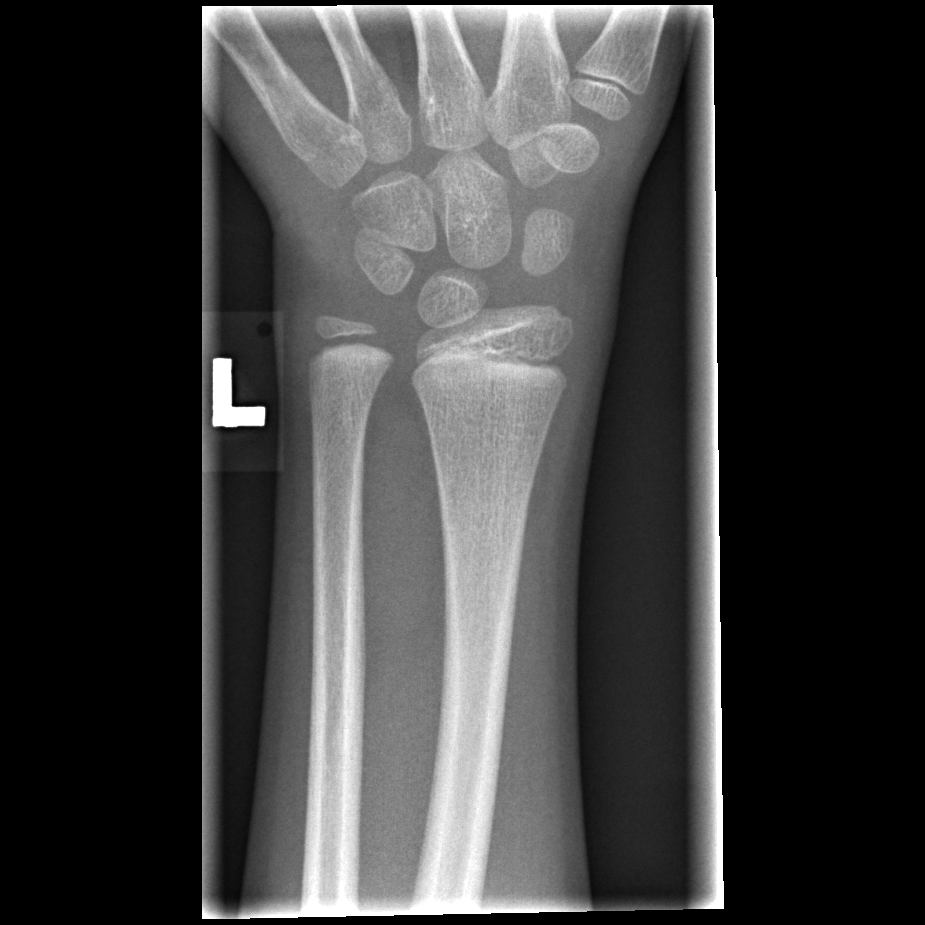
Lt wrist X-ray, PA, image 132.3 mm wide —
fracture: none labeled